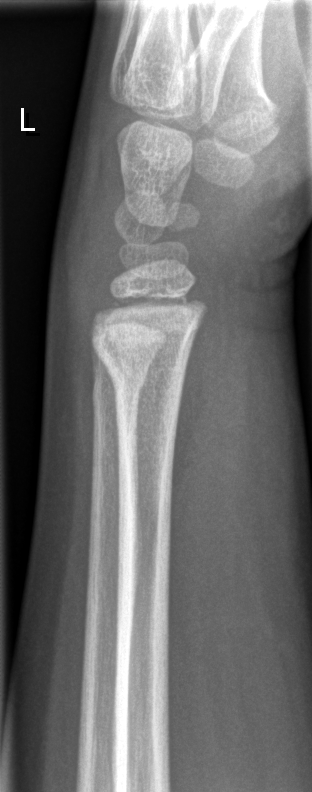

Lateral; left wrist plain film; 6.8y F; image 44.9 mm wide.
Bone fractures — bbox(94, 339, 192, 395); bbox(90, 369, 147, 411). Fracture classified AO/OTA 23-M/2.1.